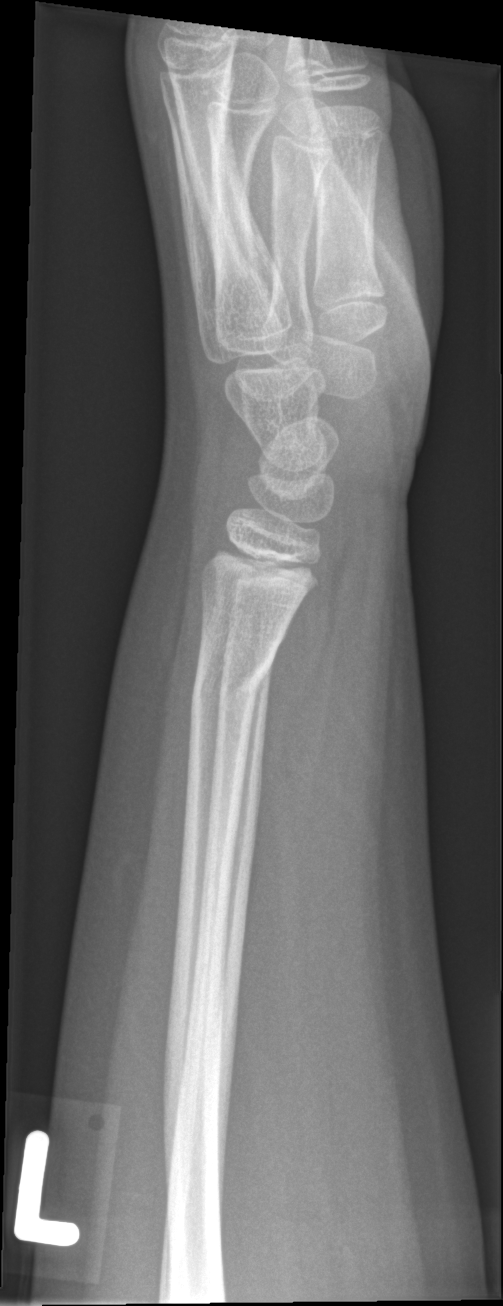

Left wrist radiograph; lateral view; 7.1-year-old female —
FINDINGS — Bone fracture identified at (188, 642, 279, 719). AO/OTA classification: 23-M/2.1.